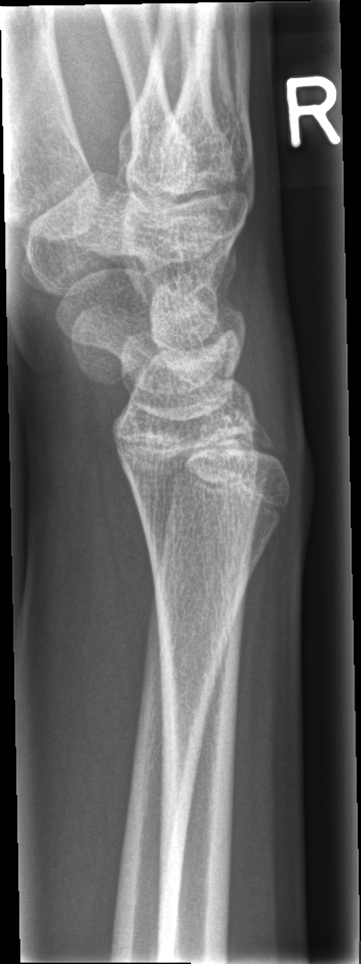 Lateral projection · R plain radiograph of the wrist —
• Fx: none.